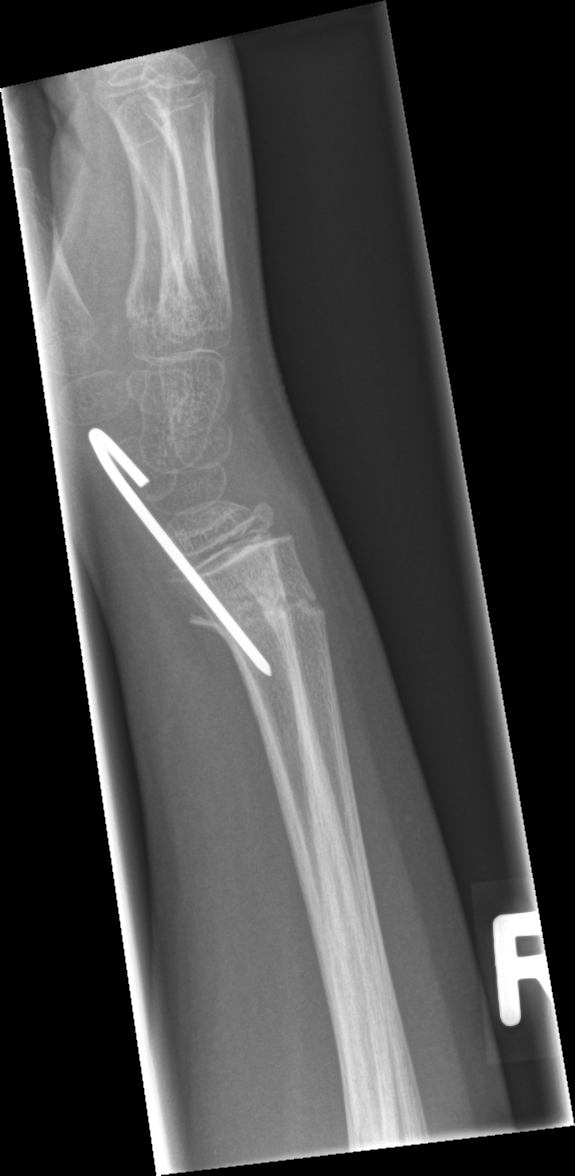
Lateral view; R wrist plain film; 575 x 1176 px
AO code: 23-M/3.1
fracture: 1 @ [x1=183, y1=579, x2=330, y2=650]
hardware: 1 @ [x1=77, y1=427, x2=271, y2=677]
osteopenia: present